Lat view, left wrist XR — 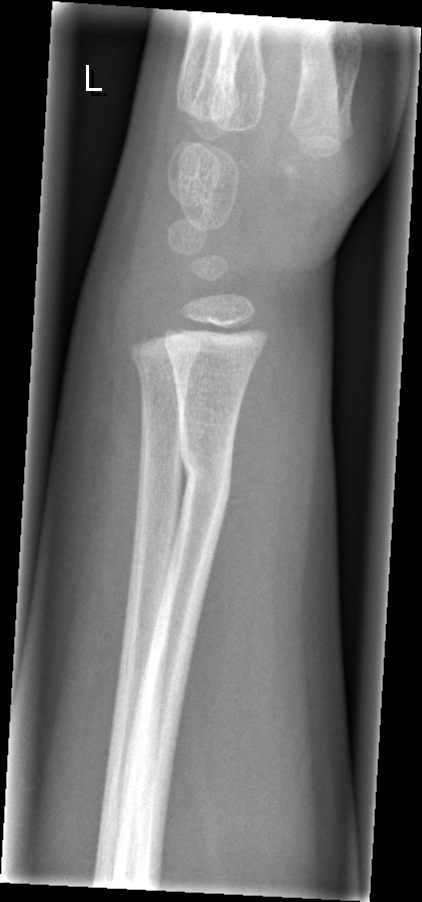
Fx identified at (129, 339, 202, 395); (178, 436, 236, 506).
Soft tissue abnormality — (59, 258, 148, 490).
AO code 23-M/2.1.